Frontal projection, Lt plain radiograph of the wrist, image size 620x1447.
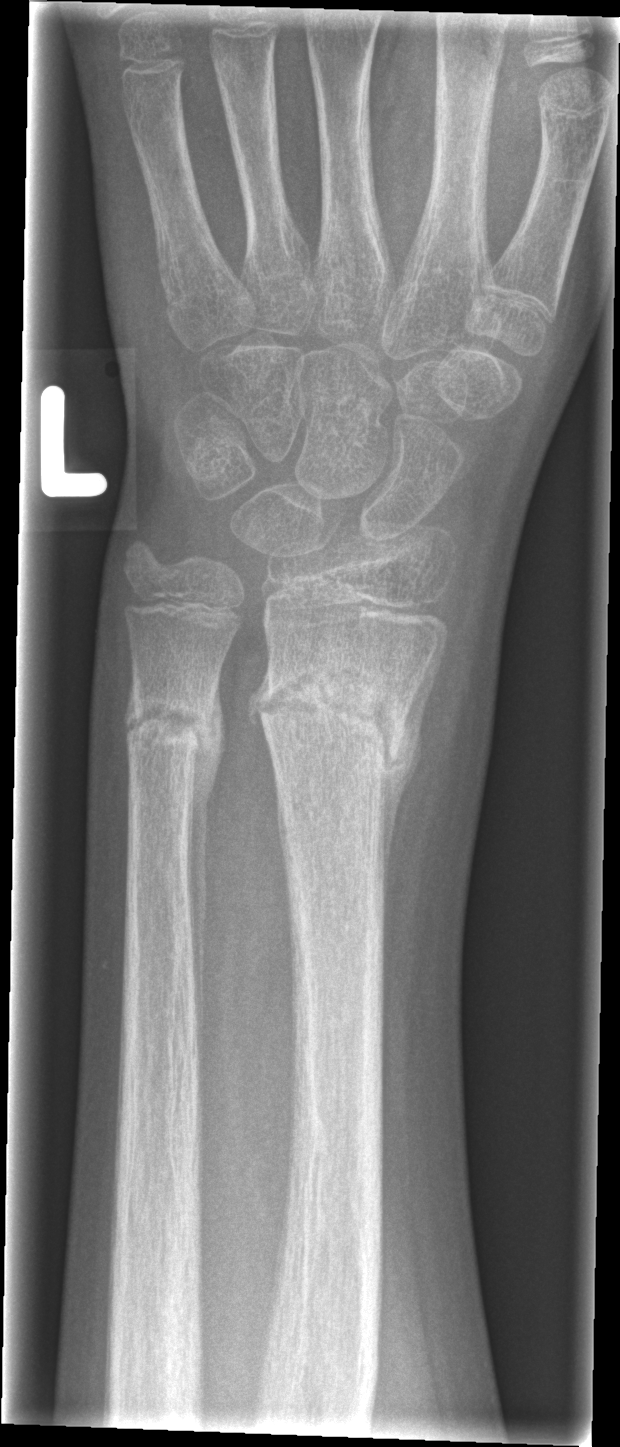

FINDINGS: Decreased bone density (osteopenia). Two periosteal thickening at (381, 615, 447, 921), (189, 661, 227, 1090). Fracture: (254, 658, 419, 786), (123, 690, 225, 769).